Right plain radiograph of the wrist, lateral view, 477 by 1014 pixels —

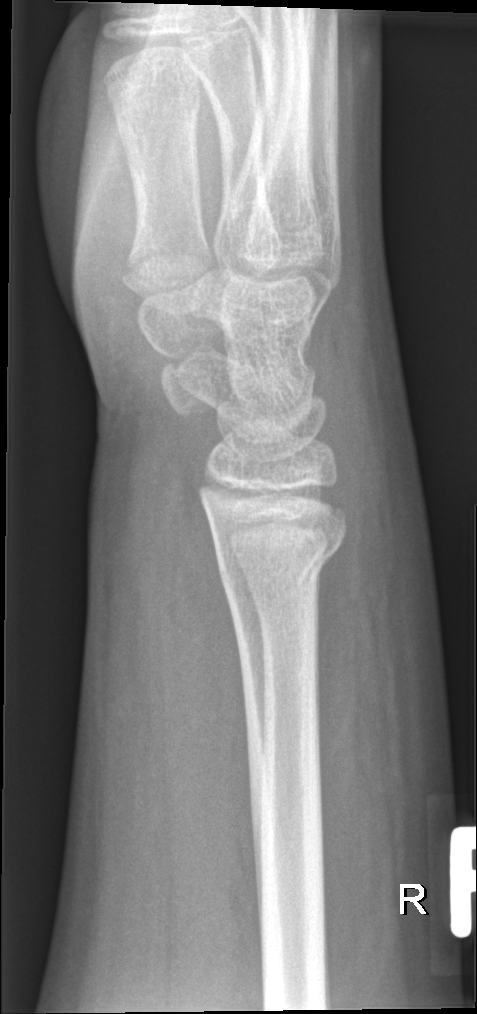
* Pronator quadratus fat-pad sign identified at <164,479>-<253,802>.
* AO/OTA classification: 23r-M/2.1.
* Fx: <212,526>-<349,598>.